Left wrist radiograph; PA/AP; acquired on Siemens.
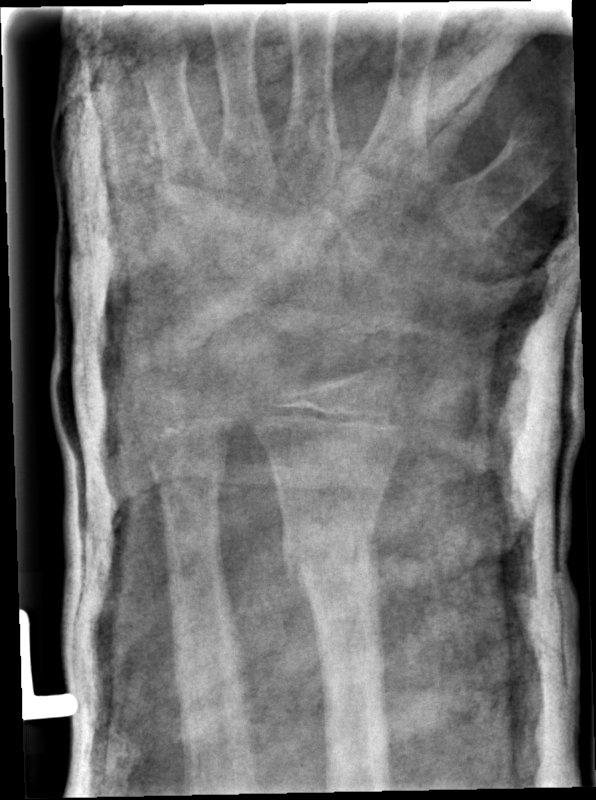
Fracture — <280,518>-<385,599>.
AO code 23-M/3.1.